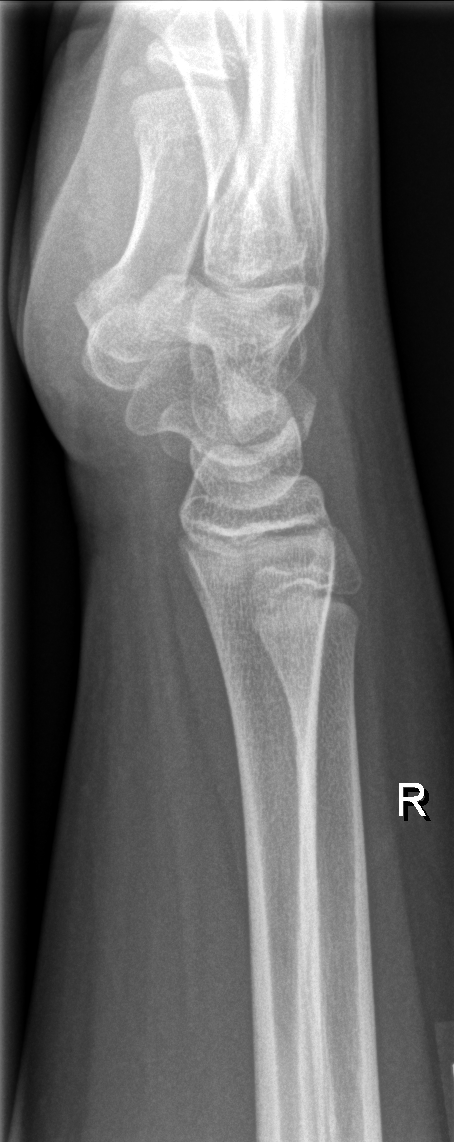 Lateral, right wrist radiograph, 12.7-year-old male, 65.4 mm image width, 454 x 1142 px:
No fracture bounding box.